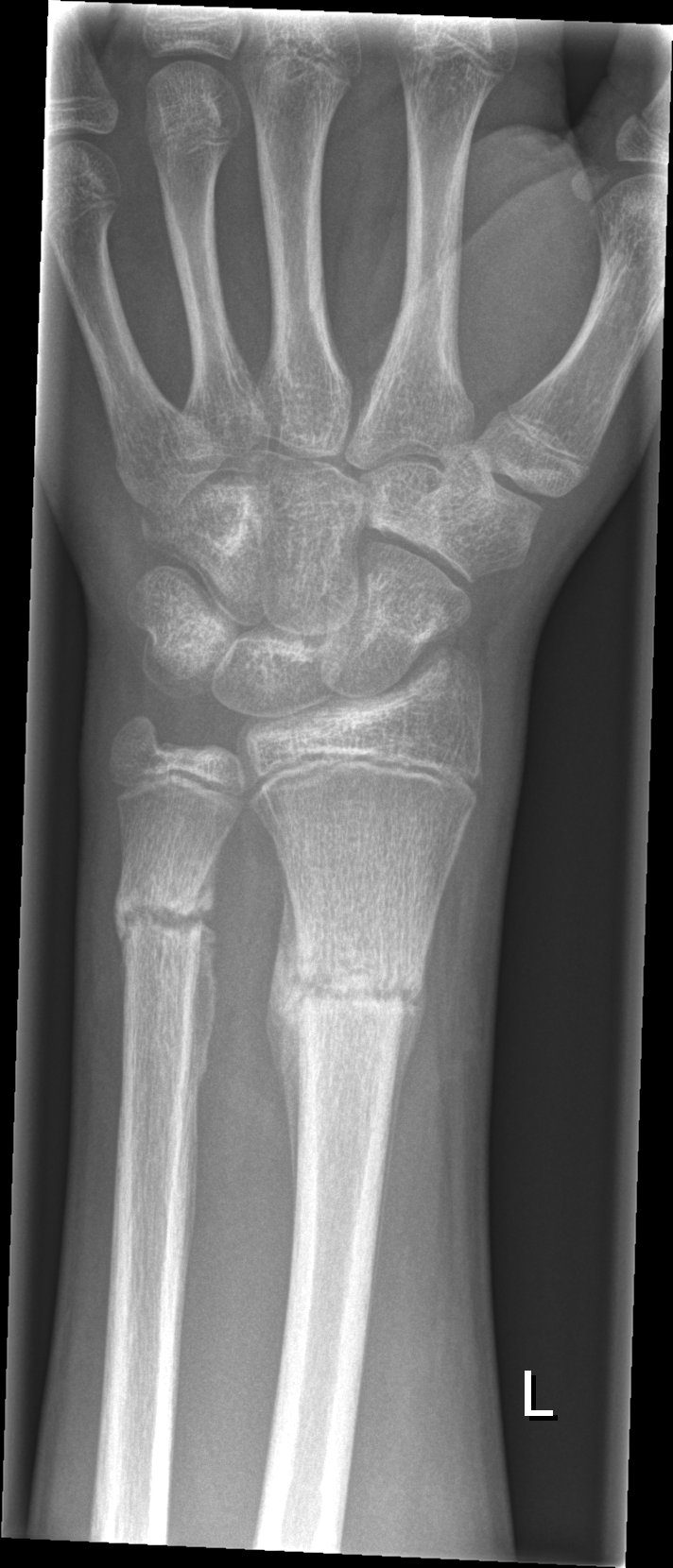

Lt wrist radiograph; PA/AP; age 14.5 y, male; follow-up study; image width 102.5 mm:
Coordinates are [x1, y1, x2, y2] in image pixels. Bone fractures — (283, 935, 423, 1030), (112, 878, 207, 952). Osteopenic. Periosteal reaction identified at (371, 964, 428, 1288), (266, 849, 304, 1211), (187, 838, 225, 1110).